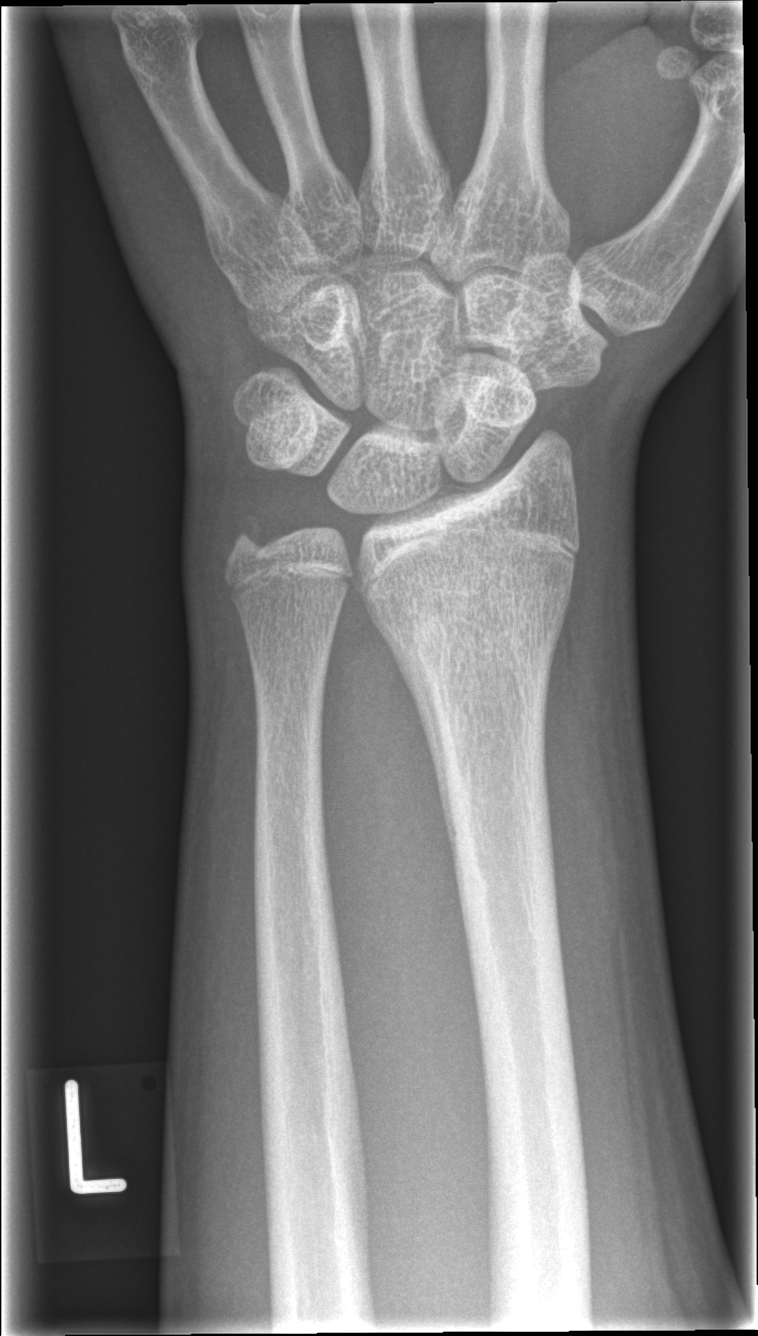

Lt pediatric wrist radiograph, AP view.
periosteal reaction: 1 @ 373,614,447,830
Fx: 388,582,563,744 | 216,504,284,575